Right wrist radiograph · frontal · 13.3y M · presentation radiograph · detector: Siemens: 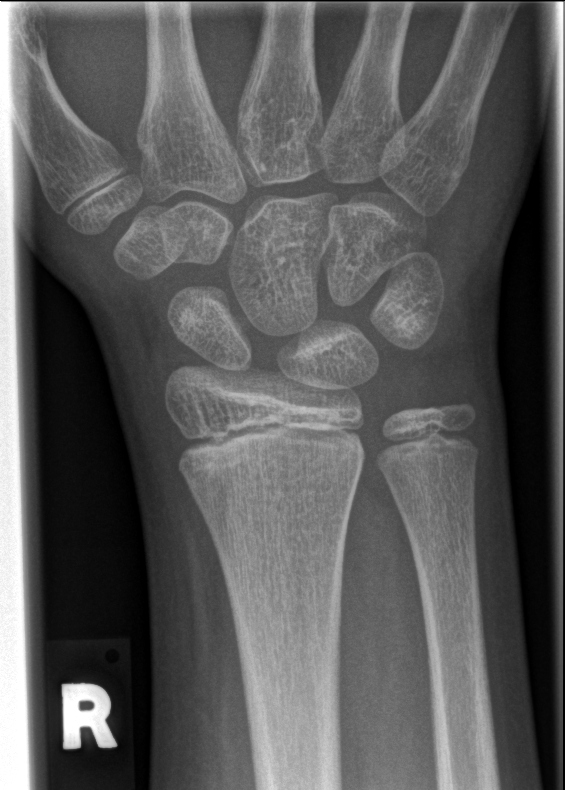
FINDINGS: No fracture annotation.